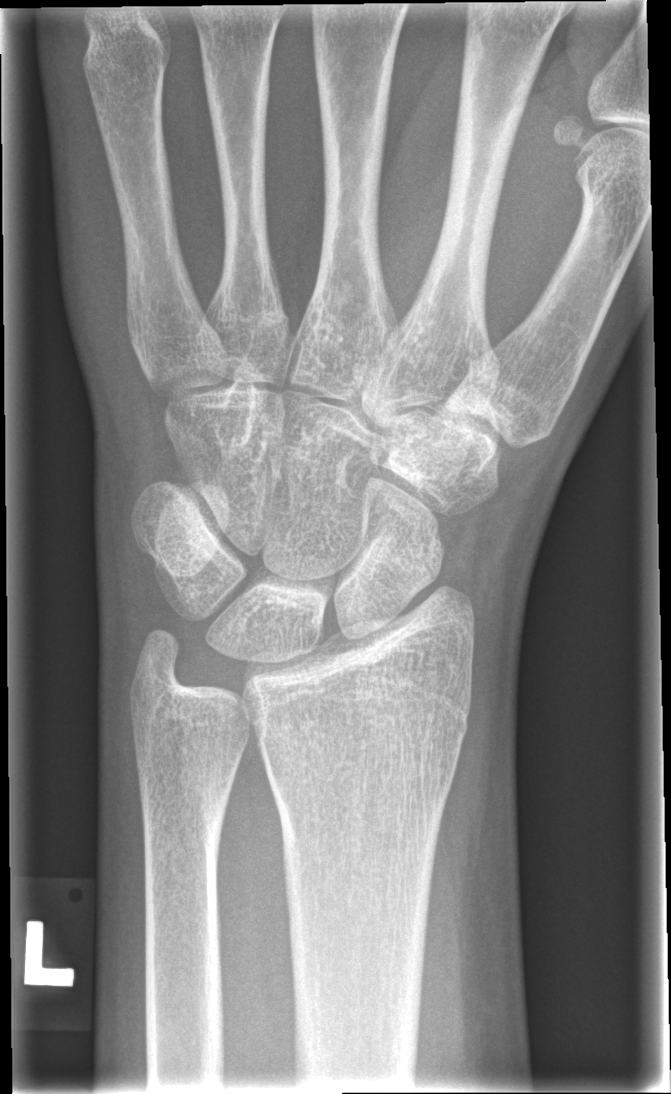 Left wrist radiograph · PA view · 17.9-year-old female · index exam · findings marked uncertain by the reading radiologist · image width 96.6 mm · image size 671x1094
- No fracture bounding box.